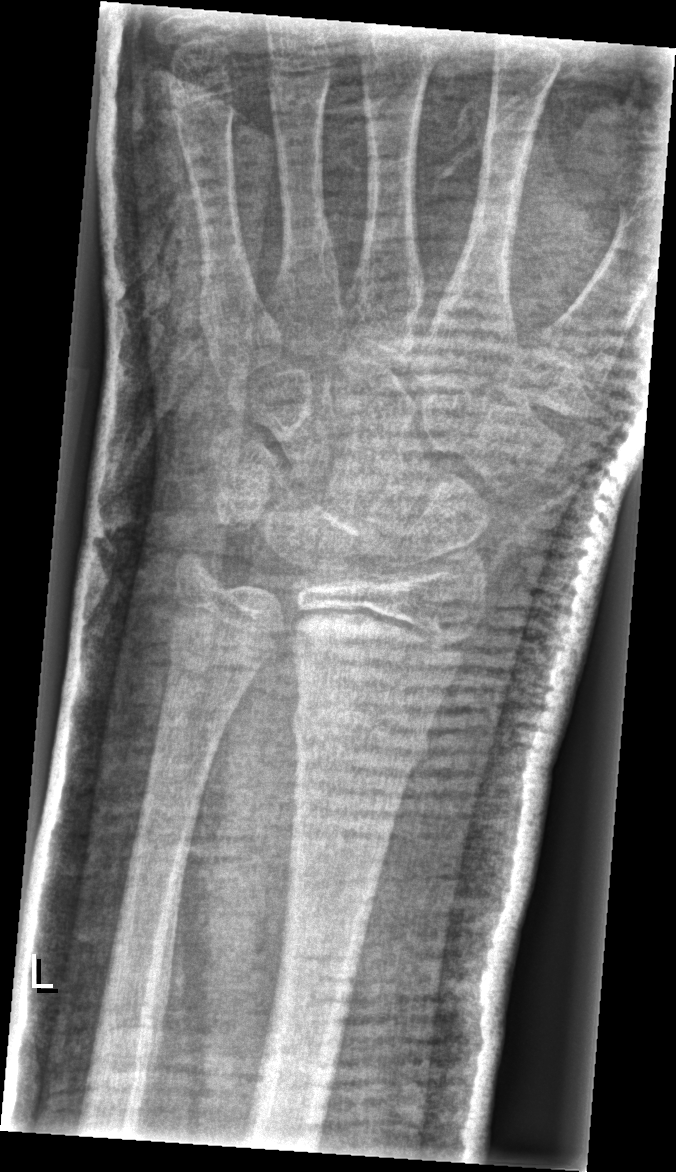

Left wrist XR, PA view
Fracture = [x1=286, y1=693, x2=434, y2=773]
AO code = 23-M/2.1